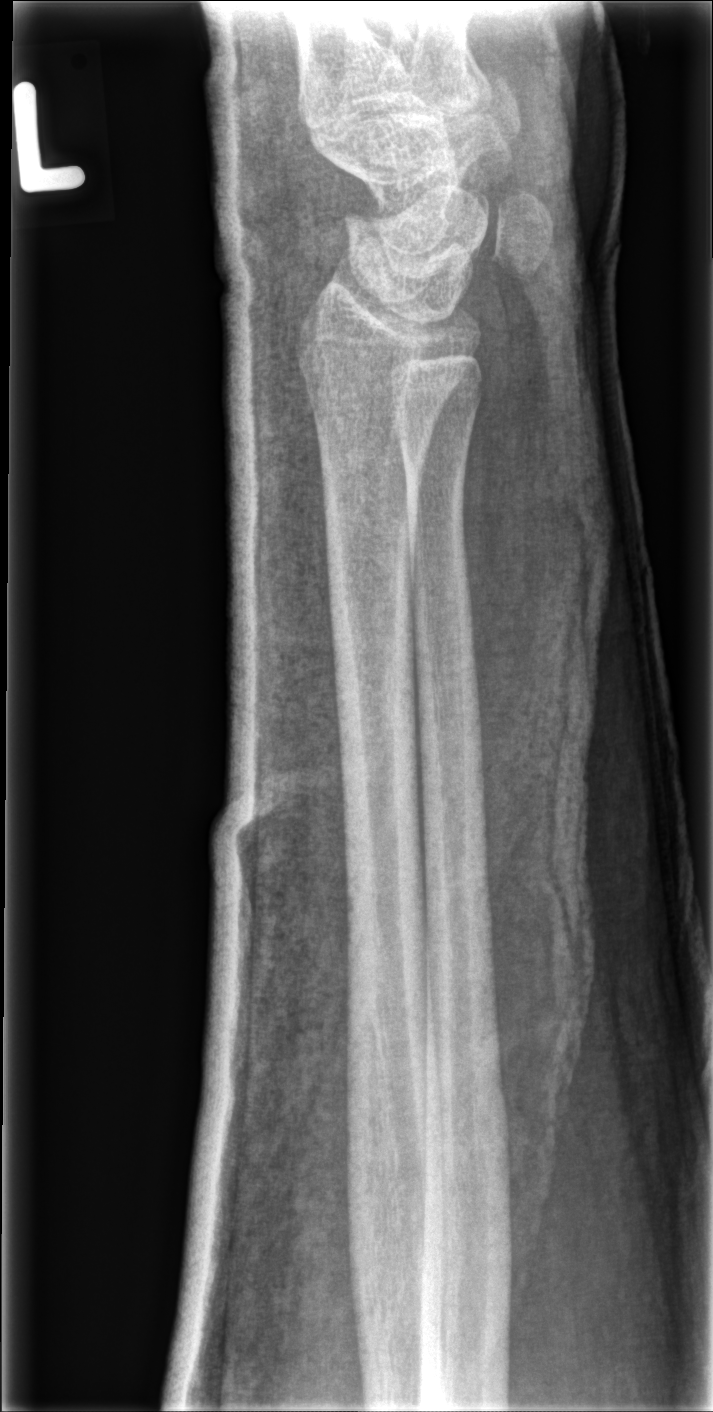

Lateral view, left wrist X-ray, age 16.4 y, female, in cast, detector: Siemens, image width 102.7 mm.
Fracture: none labeled